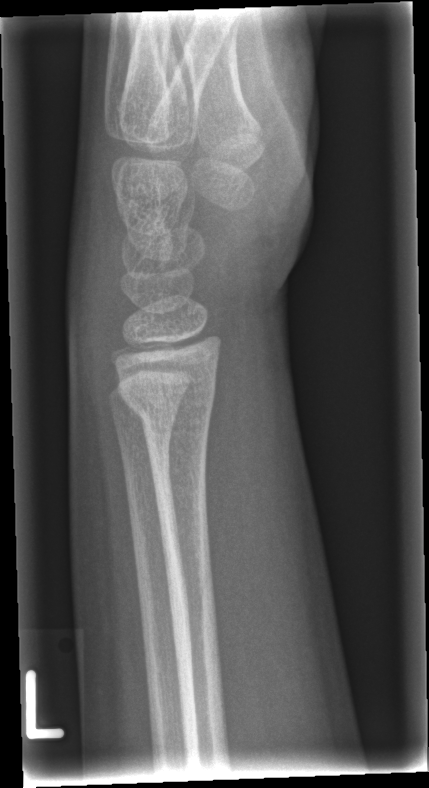

Lat view · left wrist radiograph · 7-year-old female · initial study · 429 by 788 pixels —
- Fx identified at bbox(118, 382, 218, 442).
- AO code 23r-M/2.1.